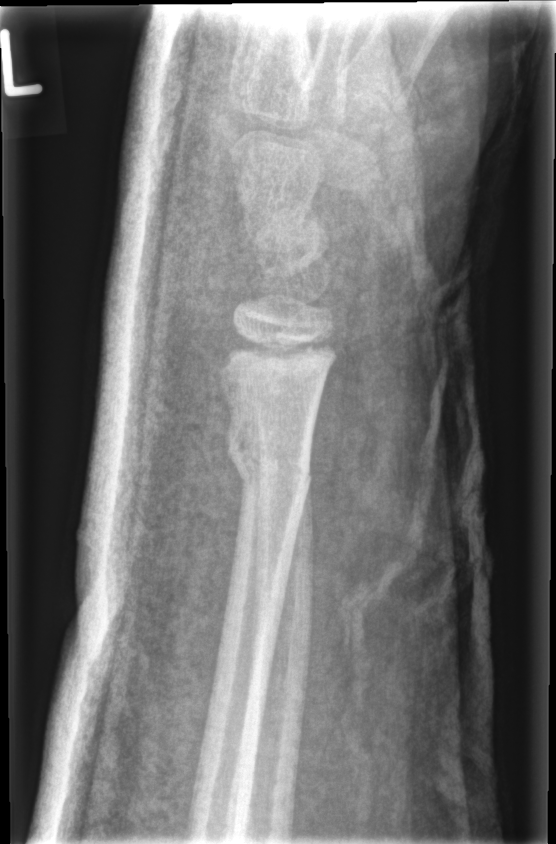 Lt wrist radiograph; lateral projection; pediatric patient (female, age 7.6):
Fracture = 1 @ 222,412,316,495
AO code = 23r-M/3.1